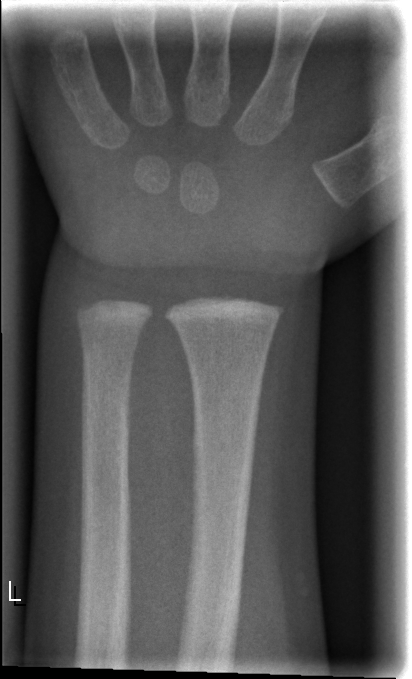

AP | left pediatric wrist radiograph | age 1.8 y, boy —
Fracture: none labeled.